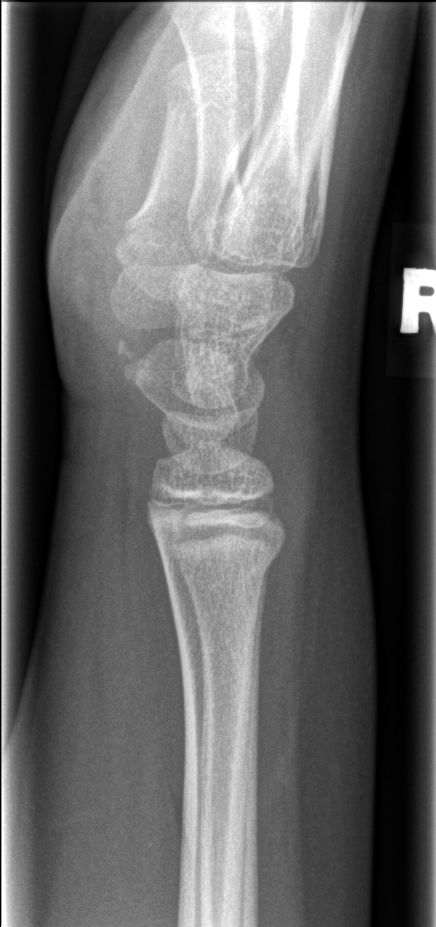

Lat projection · Rt wrist XR · image size 436x927
Findings: Fracture identified at (left=148, top=505, right=288, bottom=591). Fracture classified AO/OTA 23r-M/2.1.